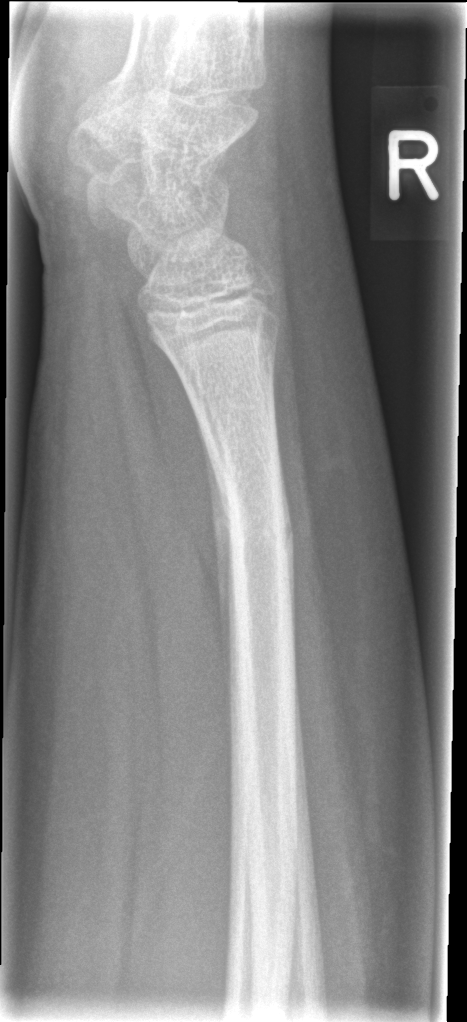
R wrist X-ray, lat view, 10.4y F:
Q: What is the AO/OTA classification?
A: AO code 22r-D/2.1
Q: Fracture present?
A: Bone fracture identified at (left=222, top=494, right=297, bottom=572)
Q: Is there periosteal reaction?
A: Periosteal reaction identified at (left=205, top=438, right=229, bottom=651)